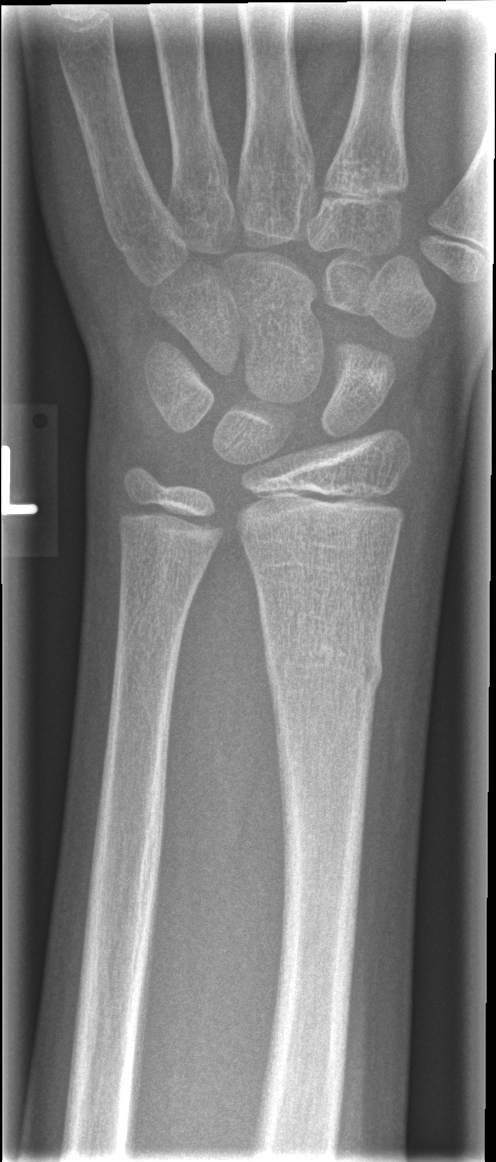 AP view, left wrist plain radiograph of the wrist, pediatric patient (boy, age 10.8).
- Fracture — 260 617 385 708.
- AO code 23r-M/2.1.